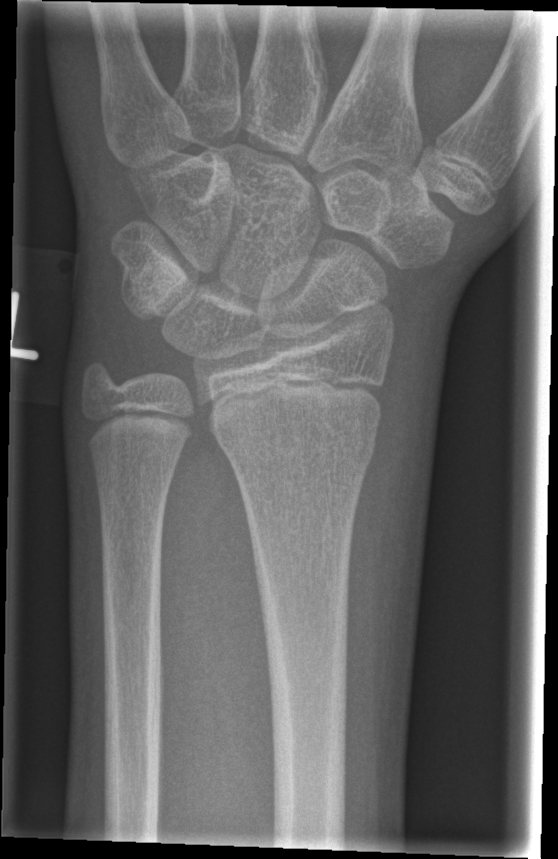 PA | left wrist plain film | initial study | image 80.4 mm wide | 558x859.
Findings: (pixel coordinates, top-left origin, xyxy) AO/OTA classification: 23r-M/2.1. Bone fracture — (221, 426, 379, 475).